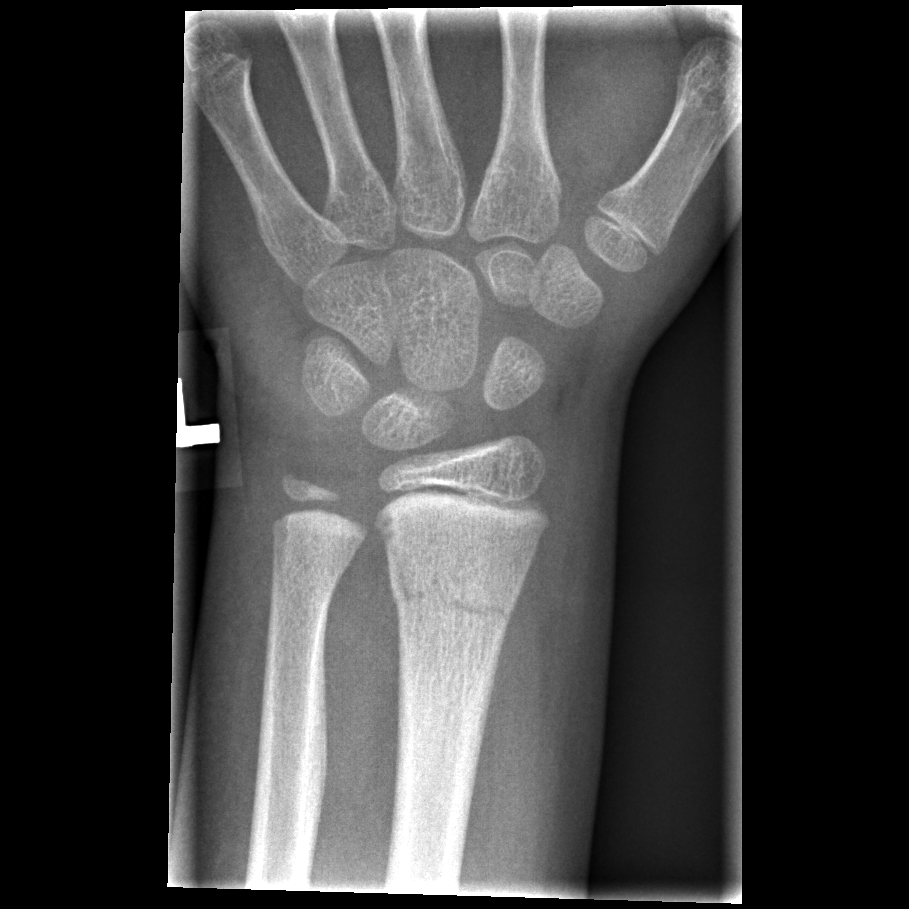

L wrist XR, AP view, image 130.0 mm wide.
FINDINGS: Bone fracture — 385,562,523,636. Fracture classified AO/OTA 23r-M/3.1.